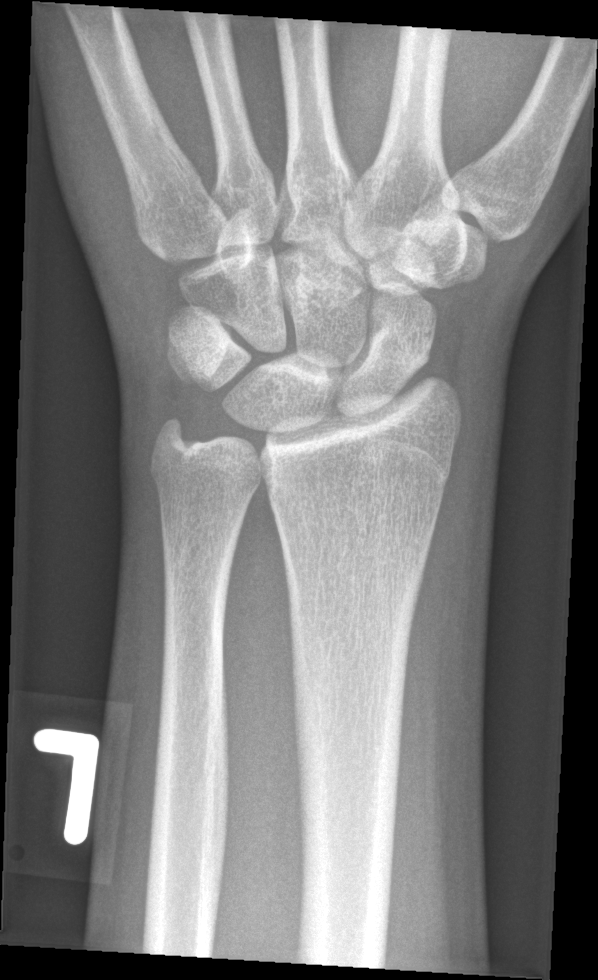 Left wrist plain film | PA view | female, 16 yo.
  boneanomaly: 1 @ bbox(169, 252, 245, 338)
  fracture: none labeled